R pediatric wrist radiograph | lat view | female, 10 yo —

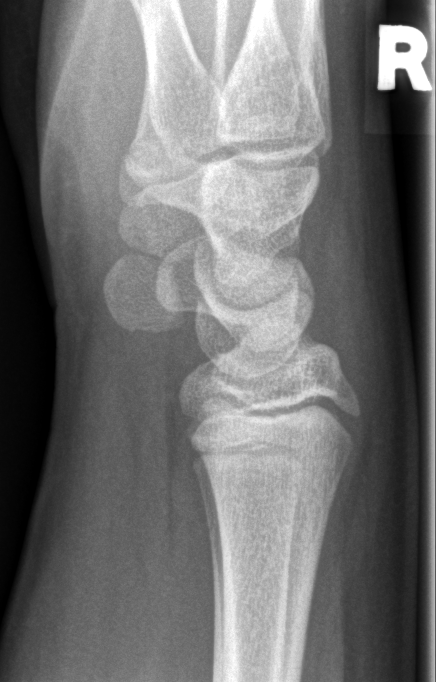
No fracture bounding box.